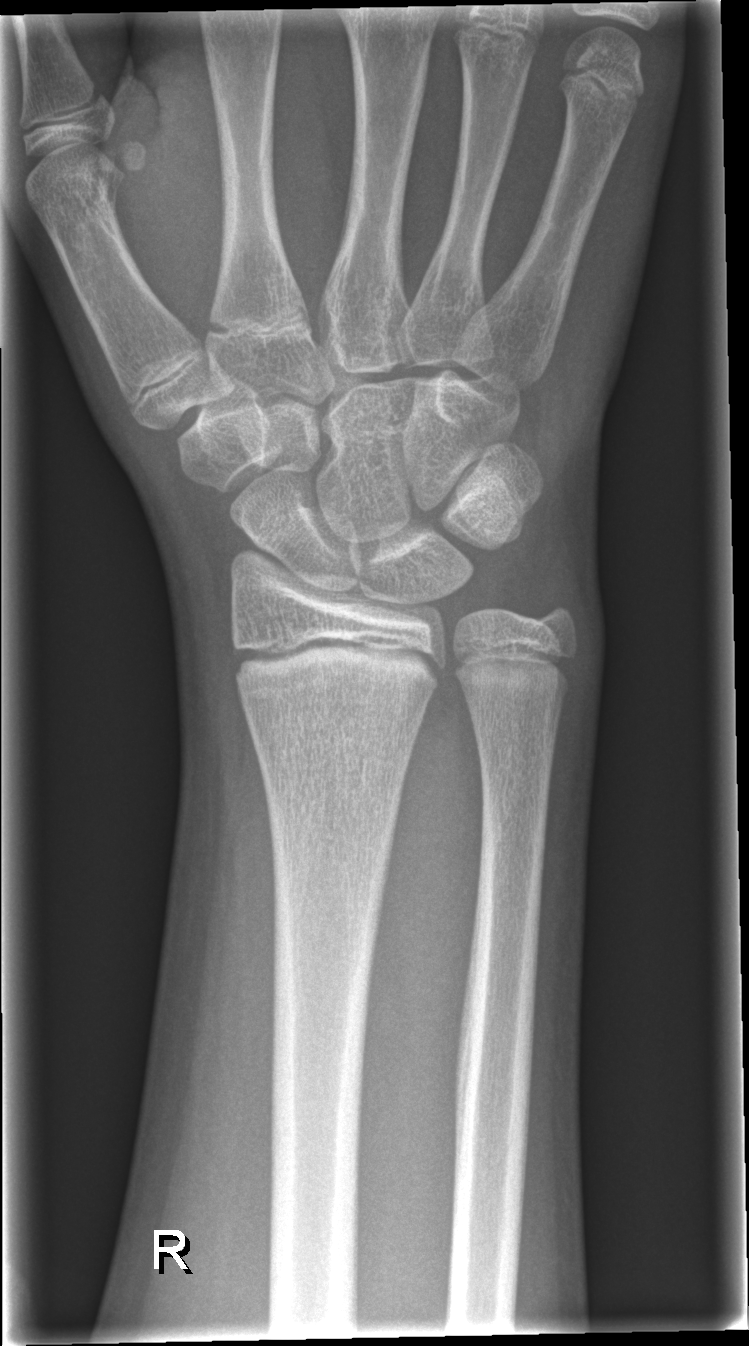 Rt pediatric wrist radiograph, PA projection, detector: Siemens, image width 107.9 mm —
Fx: none.